Lateral view; right wrist XR; 9.8y F; in cast; image size 632x936 — 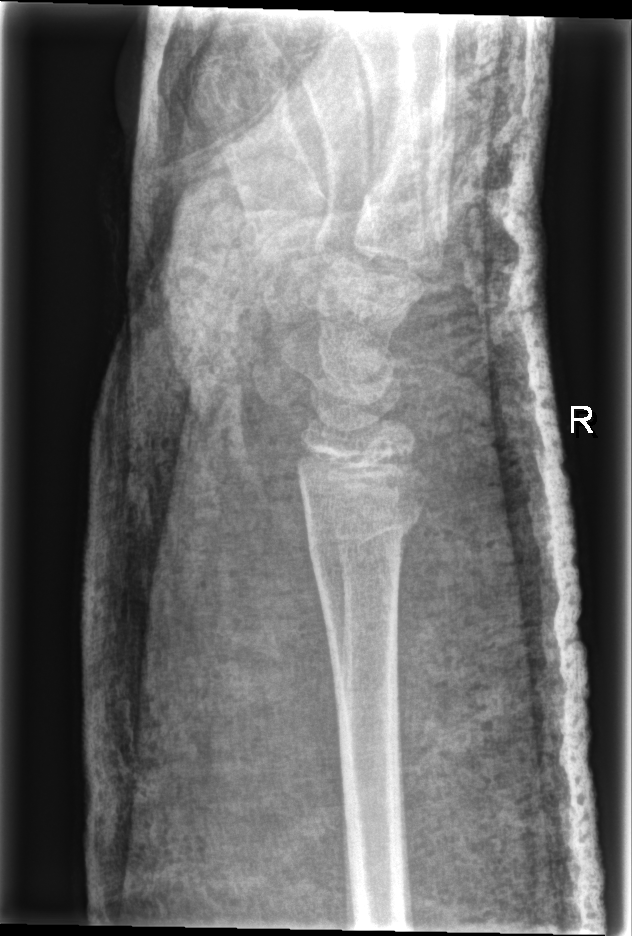

(boxes as x1,y1,x2,y2 (top-left / bottom-right, pixel units))
Q: Locate any fractures.
A: Bone fracture — 301,484,426,569